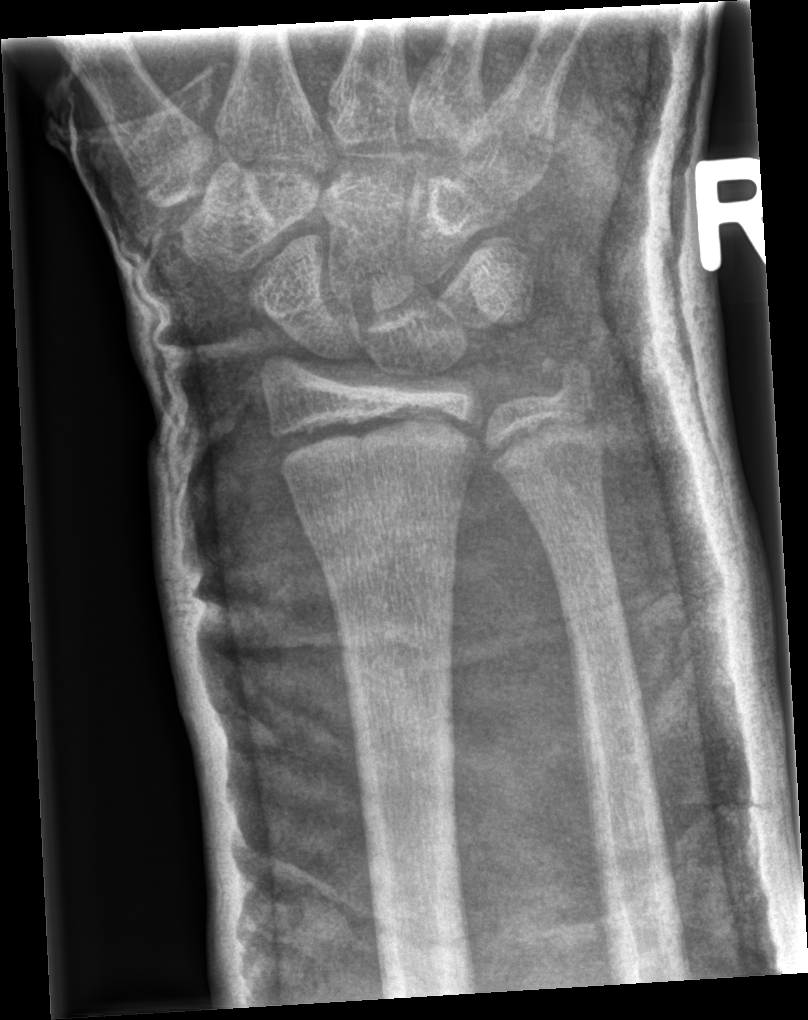
AP, R plain radiograph of the wrist, 12.9y F, imaged through cast, acquired on Siemens, 808 by 1020 pixels
• Fx: [267, 397, 479, 484] [537, 351, 603, 414].
• AO/OTA classification: 23r-E/2.1; 23u-E/7.